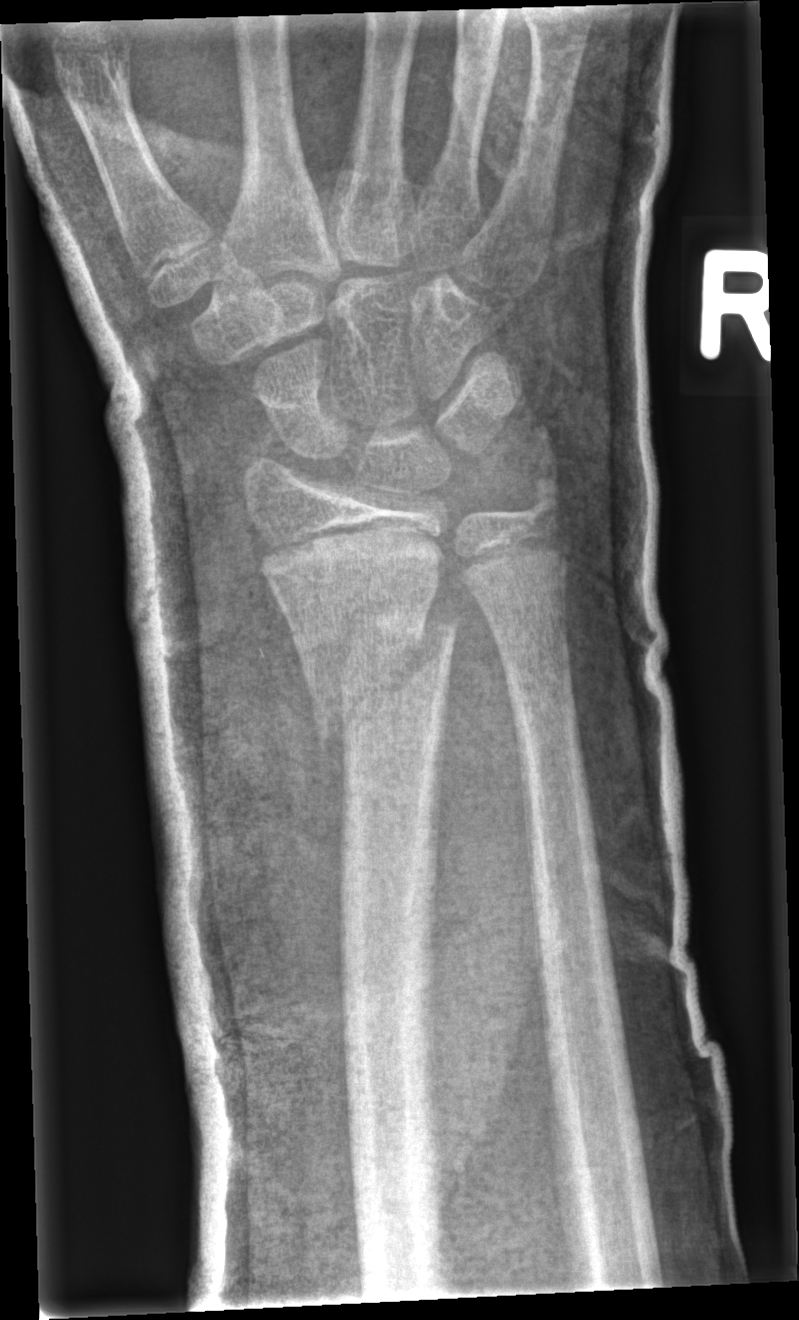
Posteroanterior · right wrist X-ray · 14.2y M:
Fx: <313,603>-<465,760>, <507,471>-<575,542>.